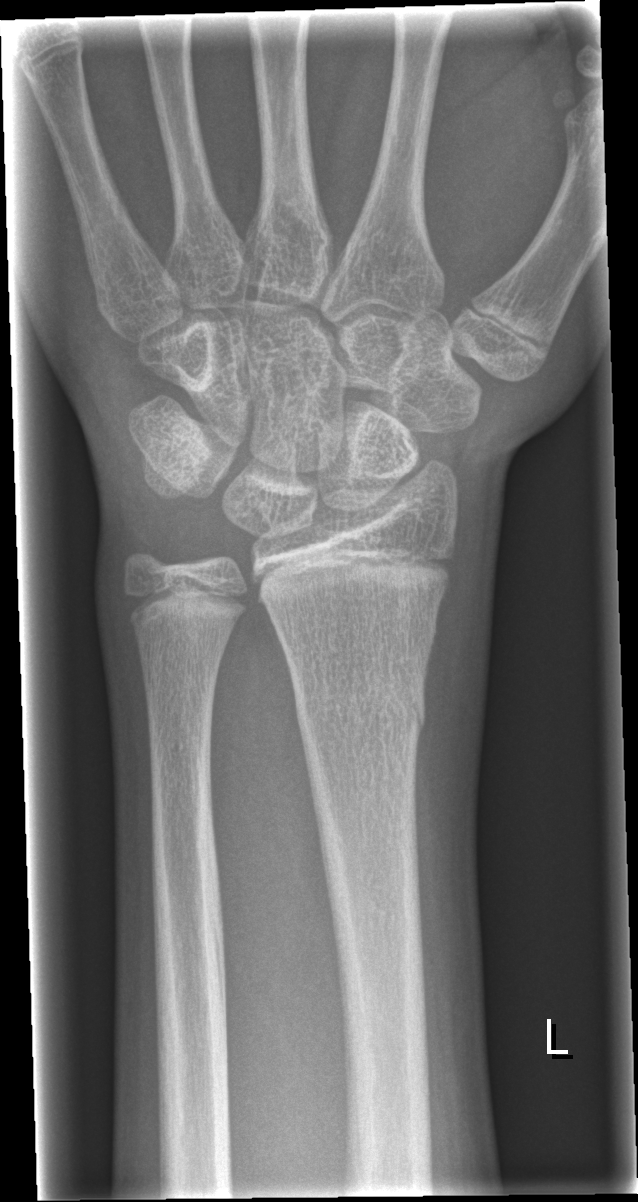
Left wrist pediatric wrist radiograph | posteroanterior projection | 16.2-year-old male | initial study
One bone fracture at 292,674,429,749.